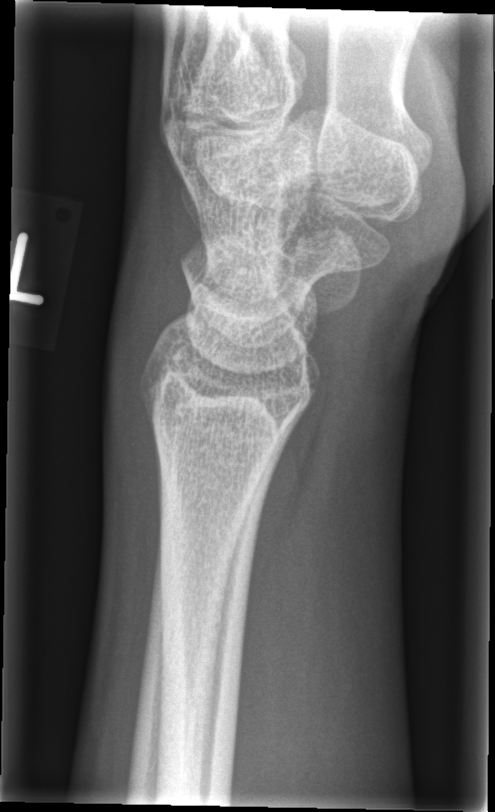 Lt wrist radiograph · lateral · 17.7y M
Fx: none labeled